Lt wrist XR; lateral projection; follow-up study —
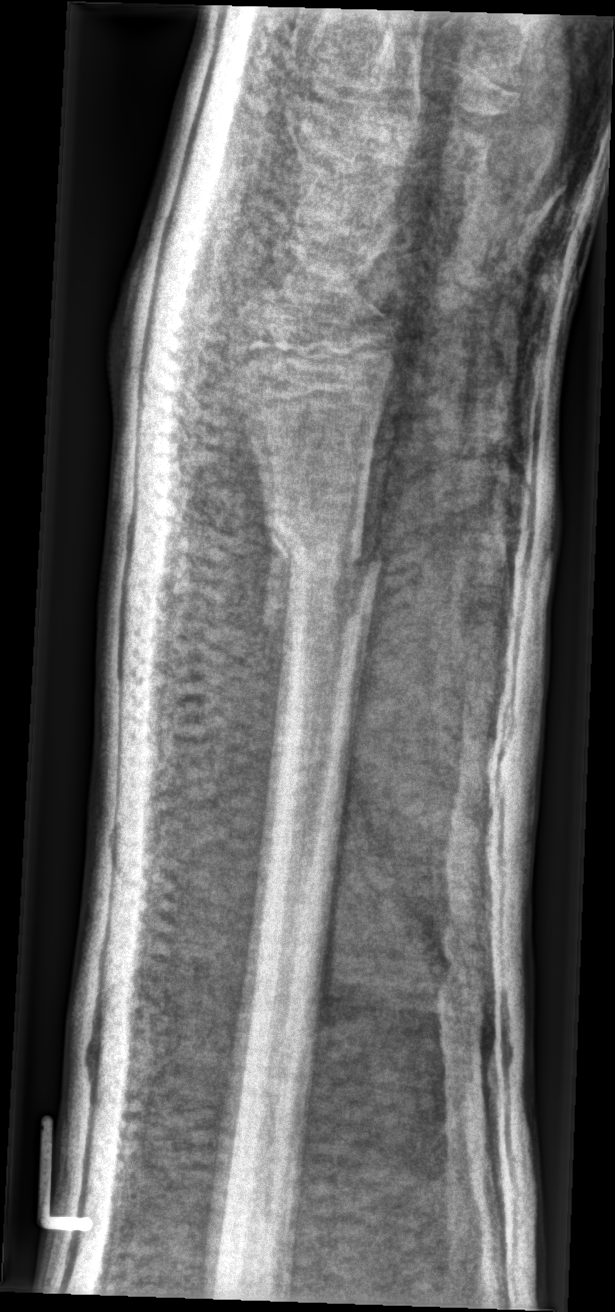

FINDINGS: Bone fracture — (258, 518, 385, 594). AO code 23-M/3.1; 23u-E/7.